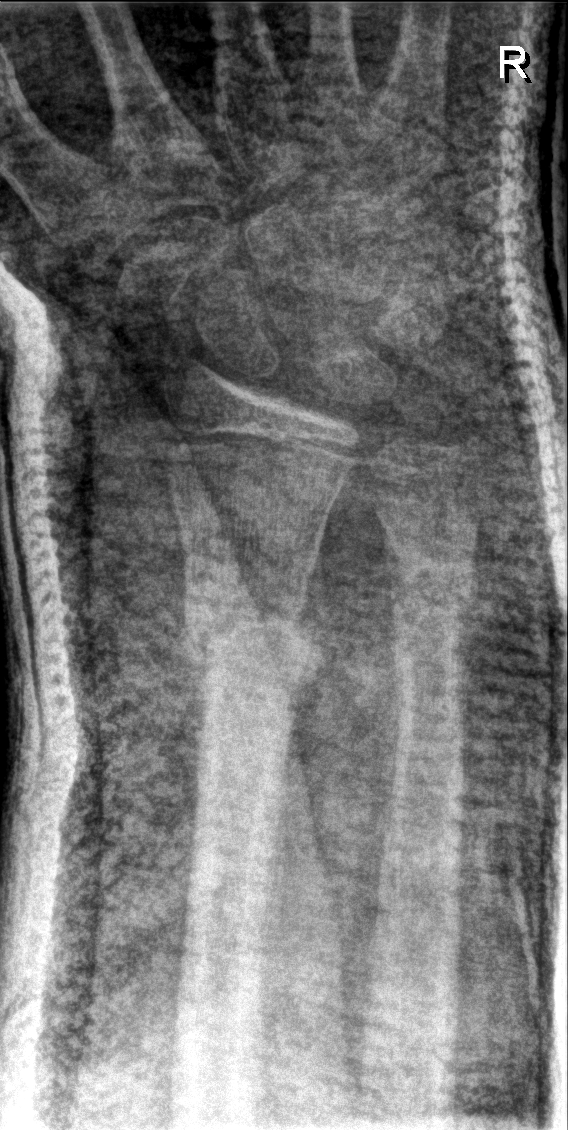

Rt wrist radiograph, PA/AP view, imaged through cast, 568 x 1130 px:
* Two bone fractures at (left=179, top=572, right=317, bottom=702), (left=382, top=545, right=473, bottom=624).